AP view; L wrist radiograph; 12.3-year-old female; follow-up study; in cast; acquired on Siemens
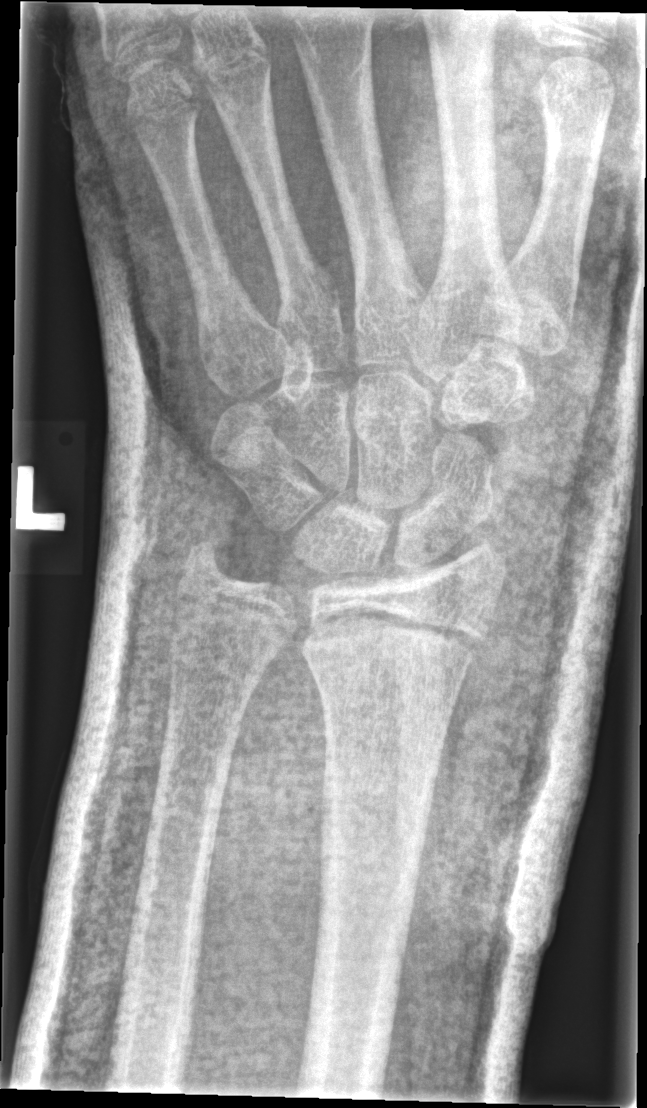

Fx = present but not clearly seen in this view